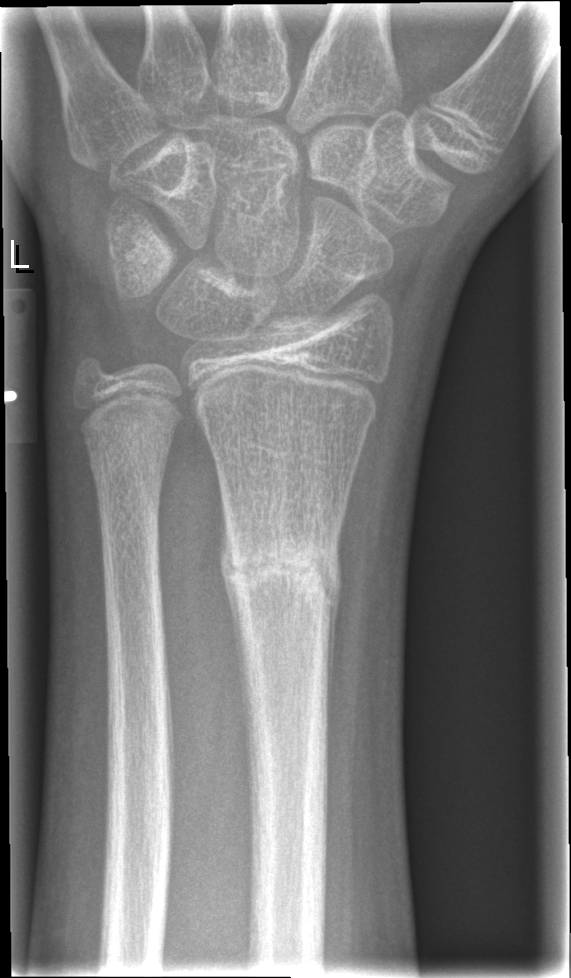

PA view, L wrist XR, male, 14.2 yo, image 82.2 mm wide, 571 x 978 px
Findings: (coordinates are [x1, y1, x2, y2] in image pixels) Fracture classified AO/OTA 23r-M/3.1; 23u-M/2.1. Two periosteal thickening at bbox(216, 486, 246, 701) bbox(324, 526, 343, 733). Osteopenic. Bone fracture identified at bbox(216, 505, 345, 628) bbox(84, 417, 172, 486).